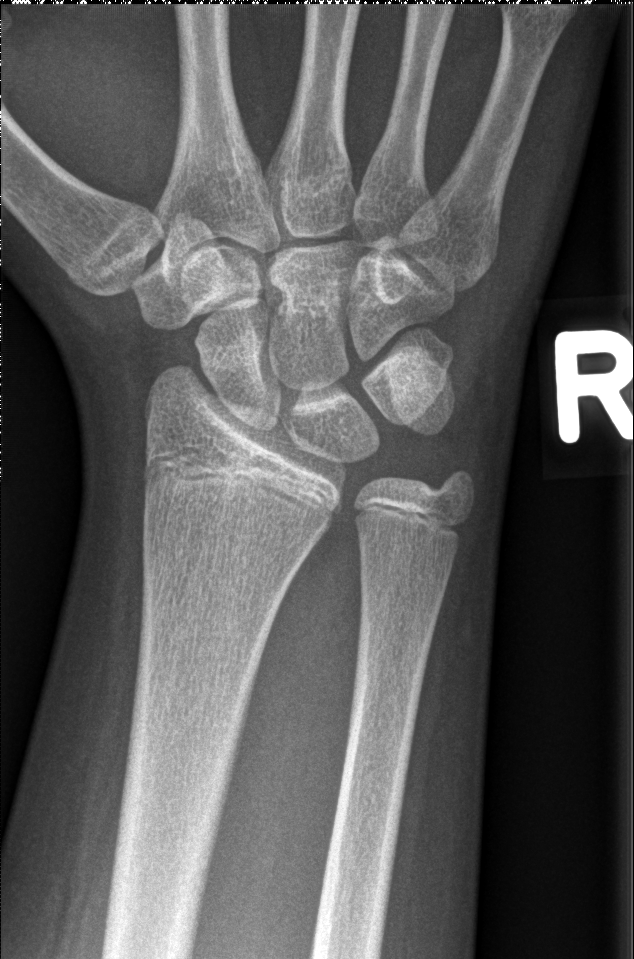 Right wrist XR | PA/AP projection | 13y F | initial study
Findings: No fracture annotation.